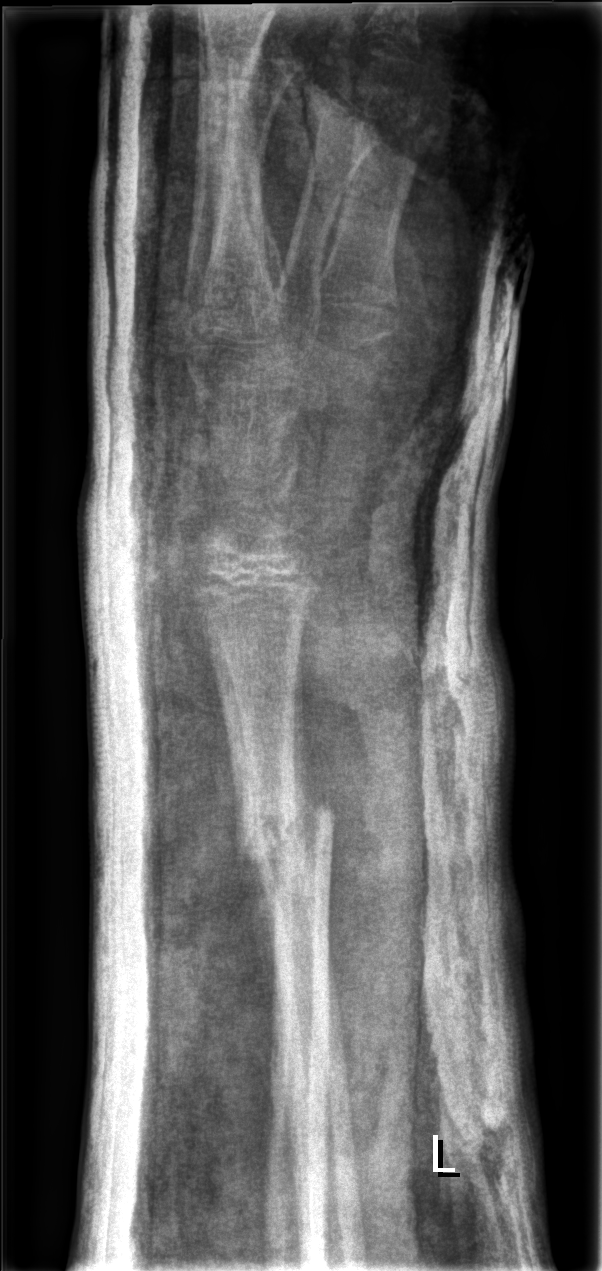 Lat projection, Lt wrist plain film, 10.5-year-old male, subsequent exam, 602 by 1271 pixels.
• Boxes as x1,y1,x2,y2 (top-left / bottom-right, pixel units).
• Fx identified at [x1=217, y1=779, x2=351, y2=896].
• AO code 22-D/4.1.